Frontal projection, right wrist plain radiograph of the wrist, 6.4y M, 79.6 mm image width. 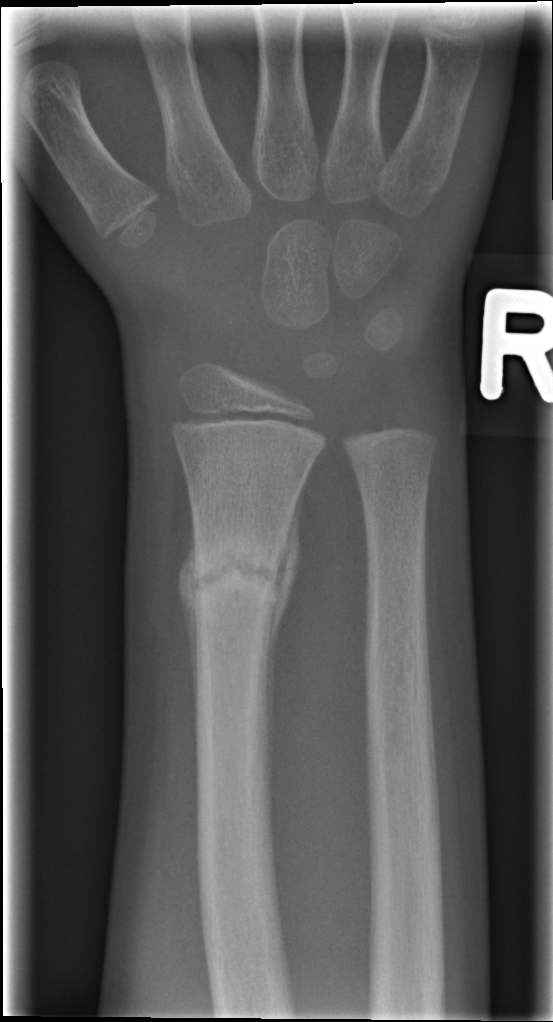 ao: 23r-M/3.1
periostealreaction: 2 @ <266,493>-<300,696>; <179,553>-<200,690>
fracture: 1 @ <173,531>-<291,624>